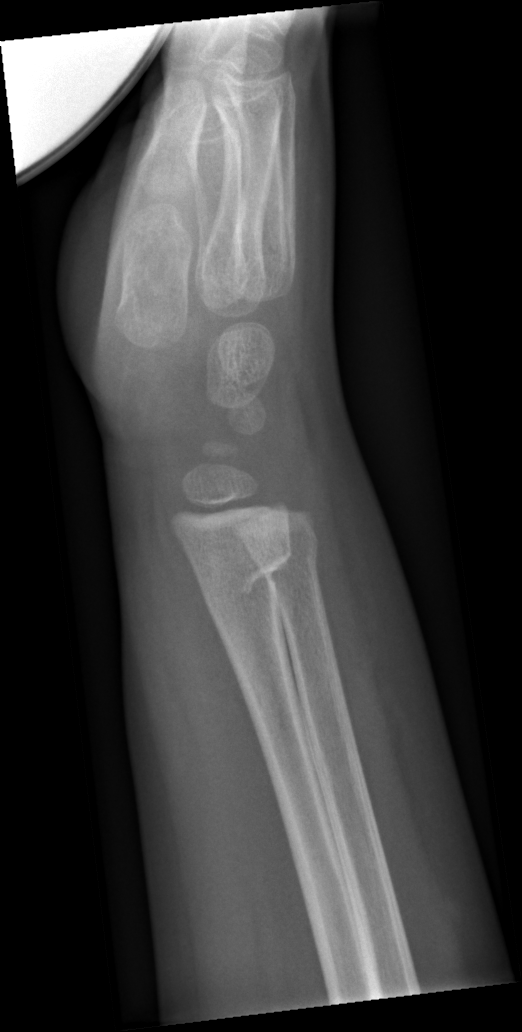

Lat · right wrist radiograph · 3.7y M · initial study.
FINDINGS — Metallic hardware identified at [x1=0, y1=24, x2=172, y2=185]. AO/OTA classification: 23-M/2.1. Fx — [x1=193, y1=529, x2=296, y2=623] [x1=252, y1=529, x2=321, y2=582]. Pronator sign: [x1=150, y1=467, x2=308, y2=940].